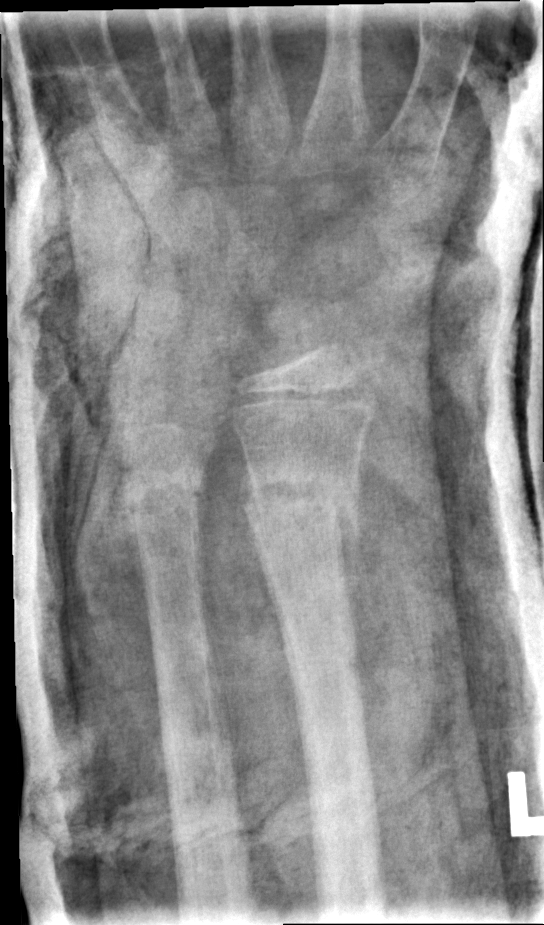
PA/AP · left wrist X-ray:
FINDINGS — (boxes as x1,y1,x2,y2 (top-left / bottom-right, pixel units)) Fracture classified AO/OTA 23-M/3.1. Fractures — (left=240, top=465, right=365, bottom=549); (left=117, top=463, right=207, bottom=543).